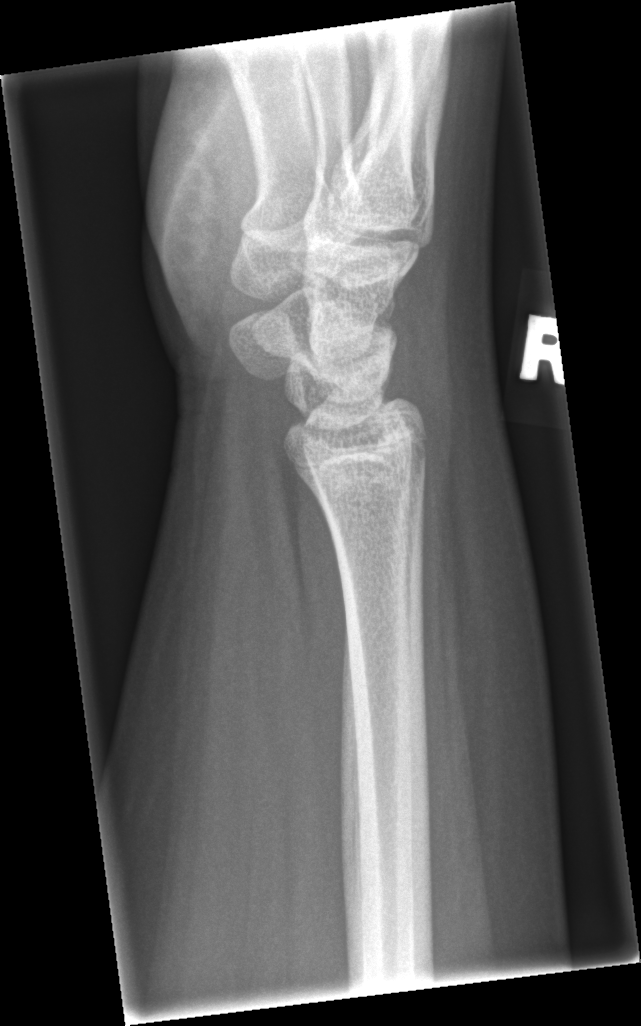
Lateral projection; Rt plain radiograph of the wrist; 13.5y F; index exam —
Findings: No fracture labeled.